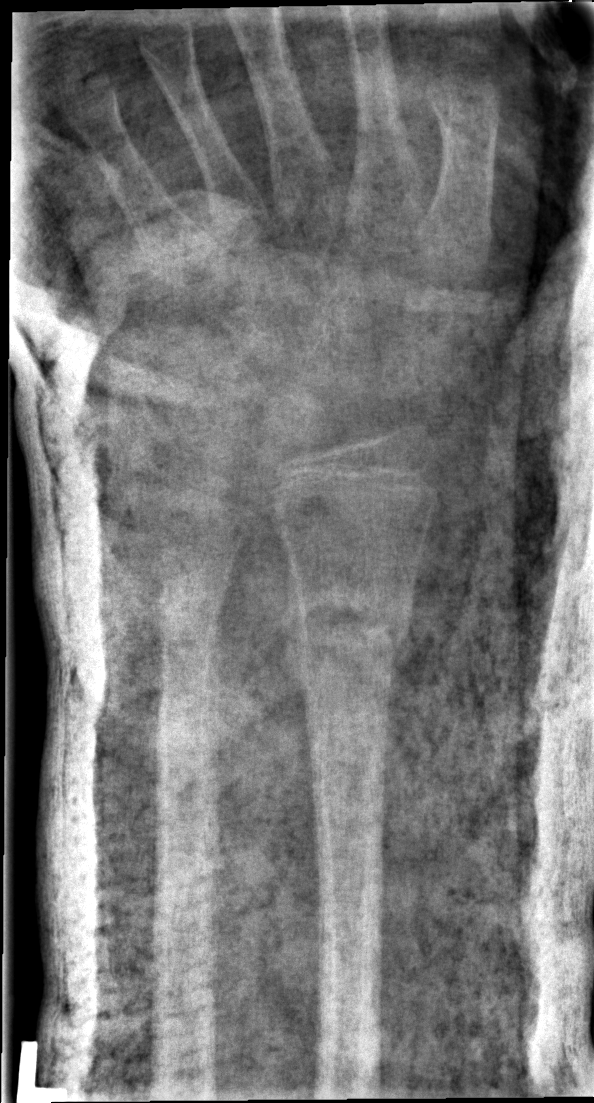

Left wrist X-ray · PA/AP projection · 8.6-year-old boy · follow-up · cast present
(boxes as x1,y1,x2,y2 (top-left / bottom-right, pixel units))
AO classification: 23-M/3.1
Fracture: (left=281, top=577, right=417, bottom=683)